R wrist X-ray, PA, cast in situ, image size 636x788 — 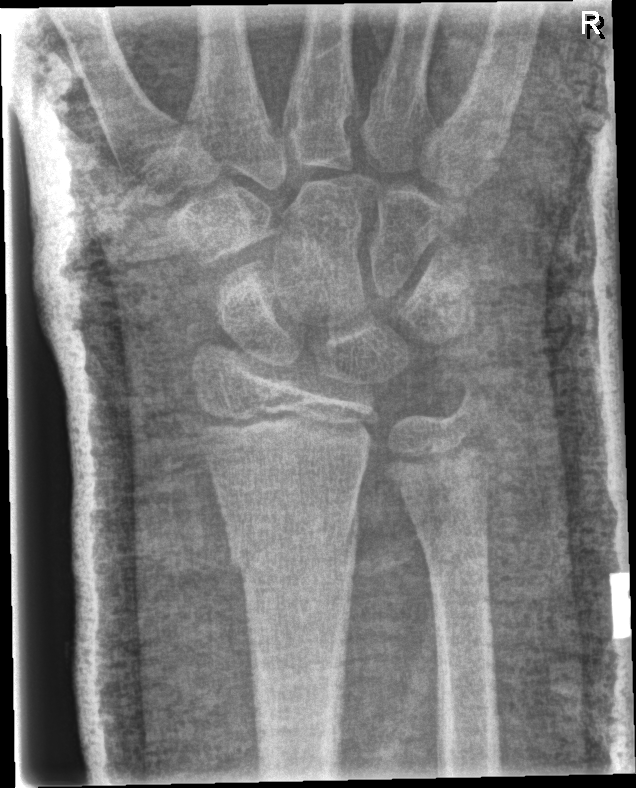

• One fracture at [x1=222, y1=505, x2=362, y2=598].